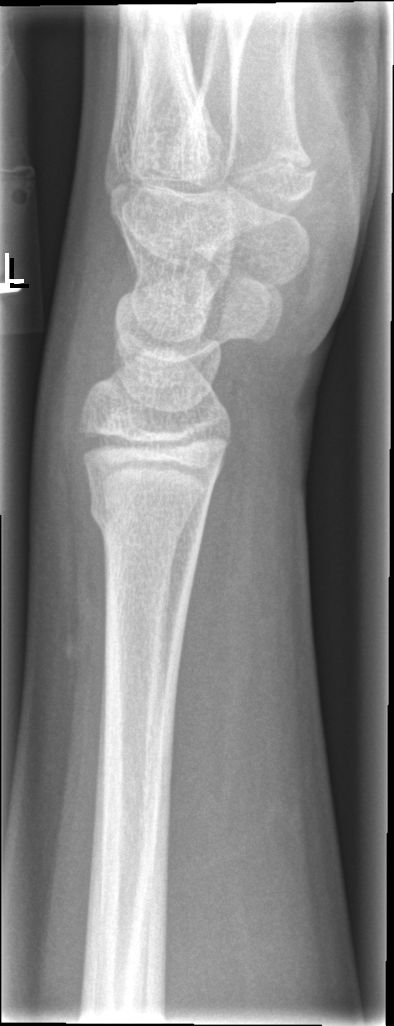

Left wrist plain radiograph of the wrist, lateral view, initial study
ao: 23r-M/2.1
fracture: 1 @ [86, 487, 210, 549]